L plain radiograph of the wrist | lateral view | 14.6y M | follow-up study | Siemens —
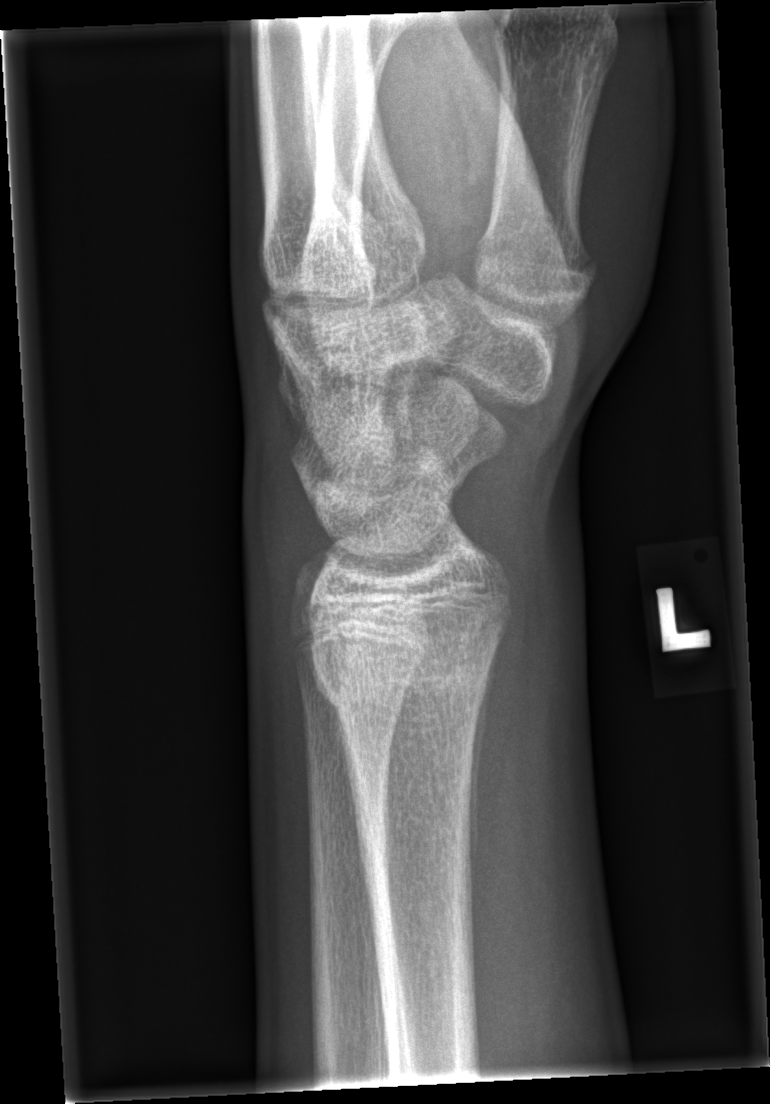

Q: AO code?
A: AO/OTA classification: 23r-M/3.1; 23u-E/7
Q: Bone density?
A: Reduced bone mineral density
Q: Is there periosteal reaction?
A: Periosteal thickening: 463 613 508 971
Q: Fracture present?
A: Fx: 302 613 500 721